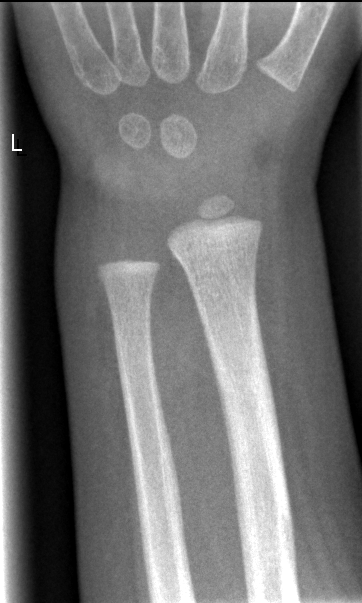 AP; L pediatric wrist radiograph; female, 1.5 yo; diagnosis uncertain
bone fracture = none labeled